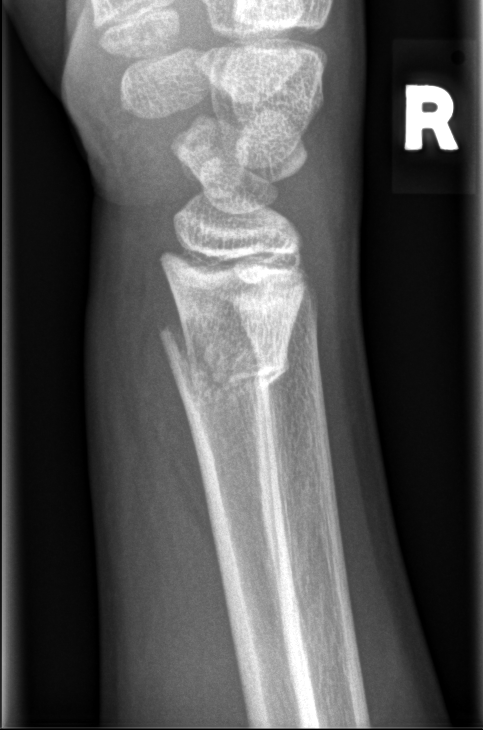
Lateral projection | right wrist XR | pediatric patient (male, age 11.7).
fracture: 1 @ <158,312>-<293,409>